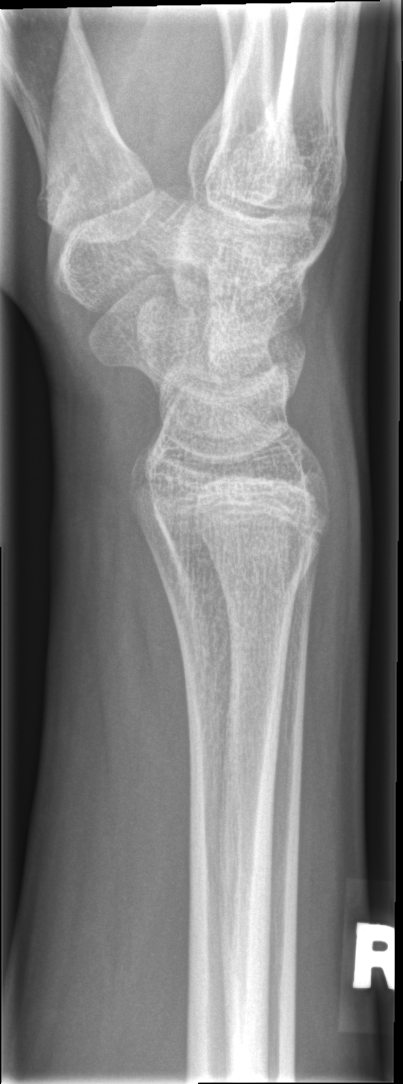 Lat projection · Rt wrist X-ray · pediatric patient (male, age 16.1) · presentation radiograph —
(coordinates are [x1, y1, x2, y2] in image pixels)
AO classification = 23r-M/2.1
Bone fracture = [151, 545, 323, 615]